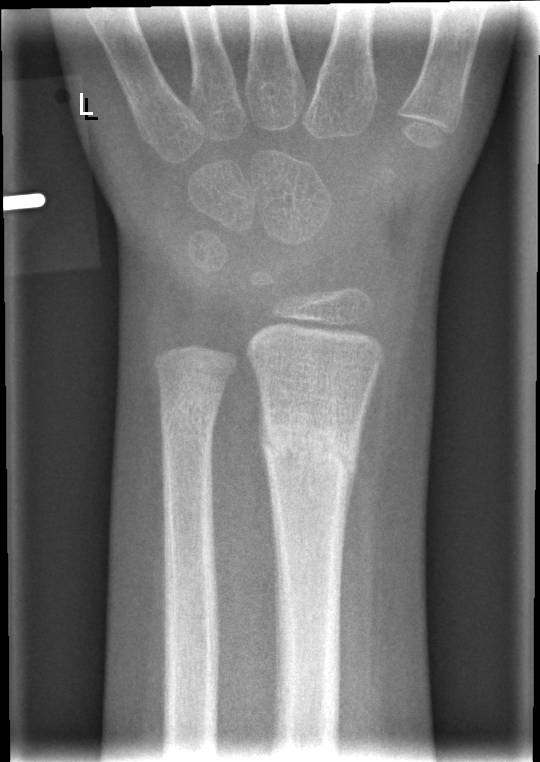 PA view; left wrist plain radiograph of the wrist; image width 77.8 mm.
fracture: 1 @ bbox(253, 400, 364, 492)
ao: 23r-M/3.1